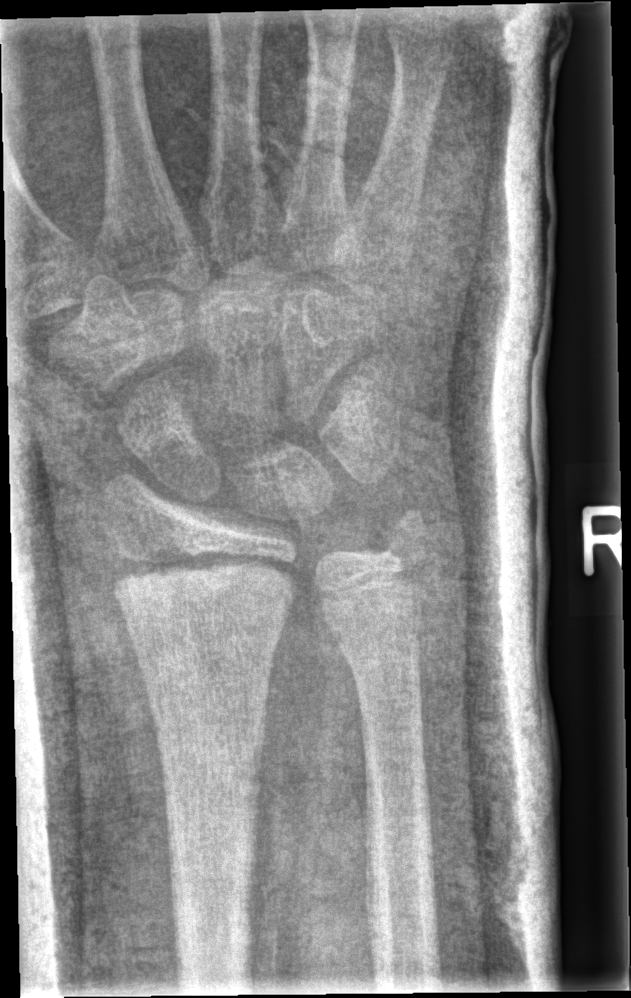

PA/AP projection · right wrist pediatric wrist radiograph
fracture: [x1=107, y1=537, x2=298, y2=616]
ao: 23r-E/2.1;  23u-E/7